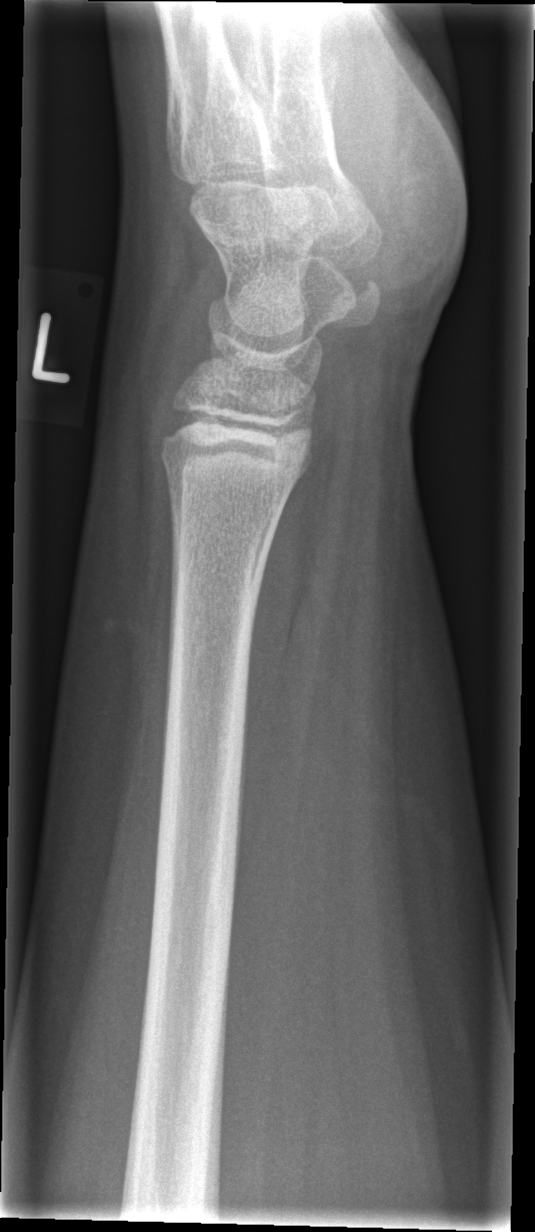 L wrist XR | lateral projection | male, 12.3 yo:
Q: Locate any fractures.
A: No Fx annotated